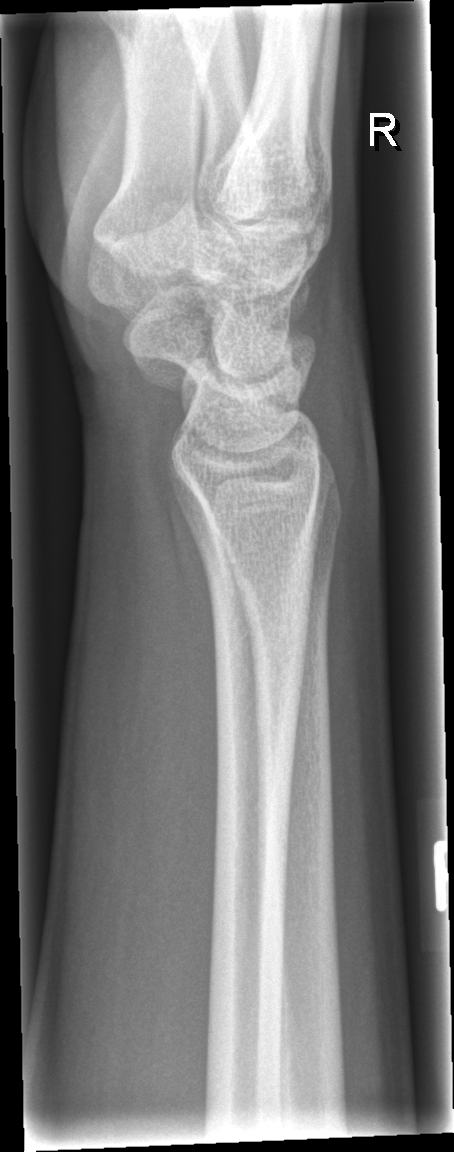

Lateral, right wrist pediatric wrist radiograph, 14.9y F, image size 454x1152:
  fracture: none labeled